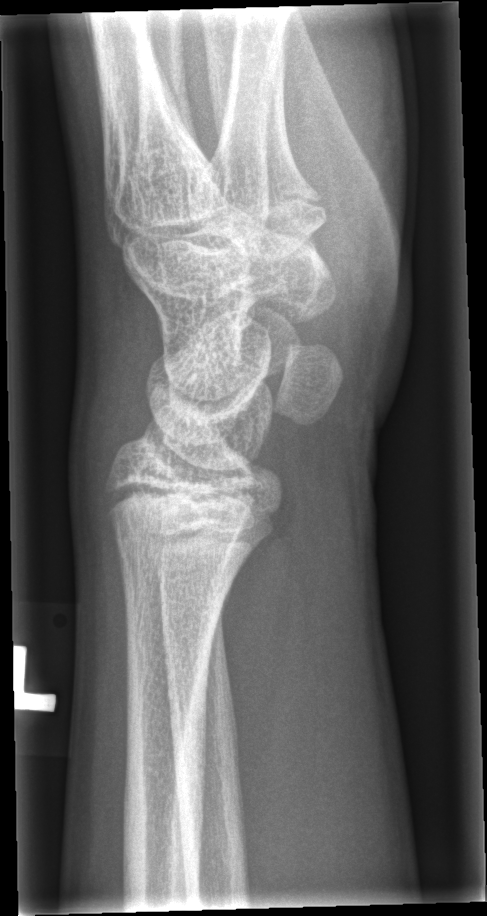

Lt wrist XR | lateral view | pediatric patient (boy, age 13) | index exam | image 70.1 mm wide
Fx present but not clearly seen in this view.